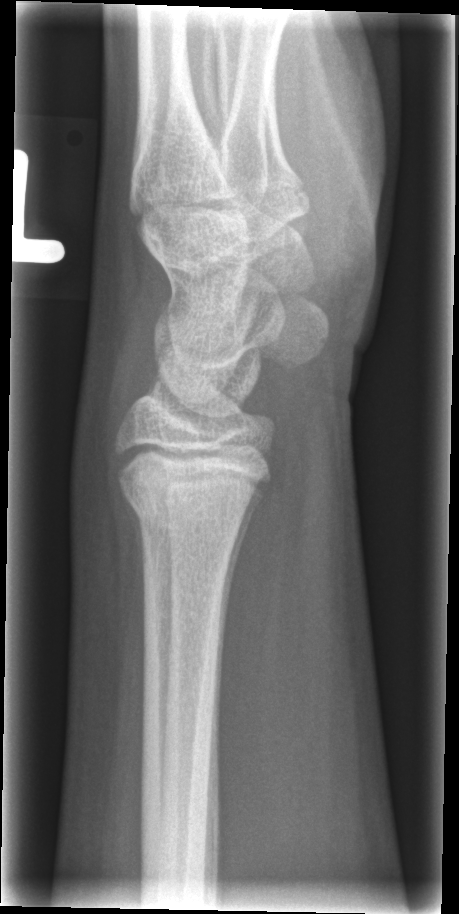

Lat | left wrist plain film —
periosteal new bone = 1 @ (120, 483, 146, 625)
AO/OTA = 23r-M/2.1; 23u-E/7
bone fracture = (117, 475, 262, 552)